Lateral projection; right wrist plain radiograph of the wrist; 105.4 mm image width
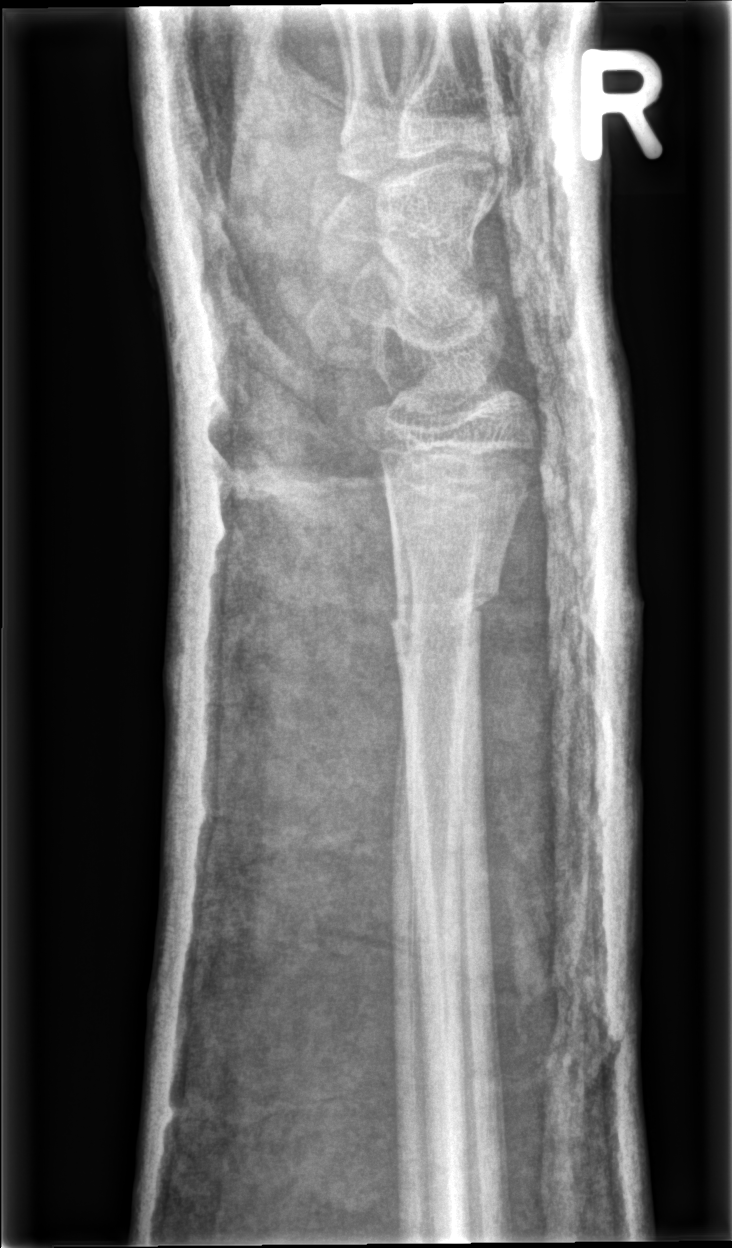
  fracture: 1 @ [x1=388, y1=577, x2=503, y2=643]
  ao: 23r-M/3.1; 23u-M/2.1; 23u-E/7